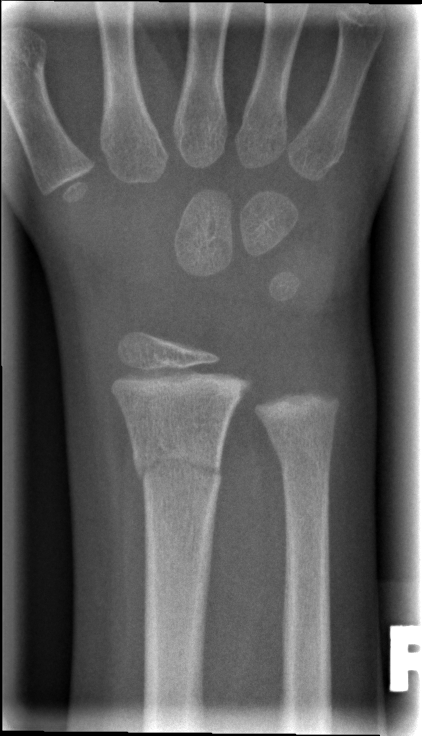 AP · right wrist XR · Siemens · 422 by 736 pixels.
Fracture: 129 427 225 497.